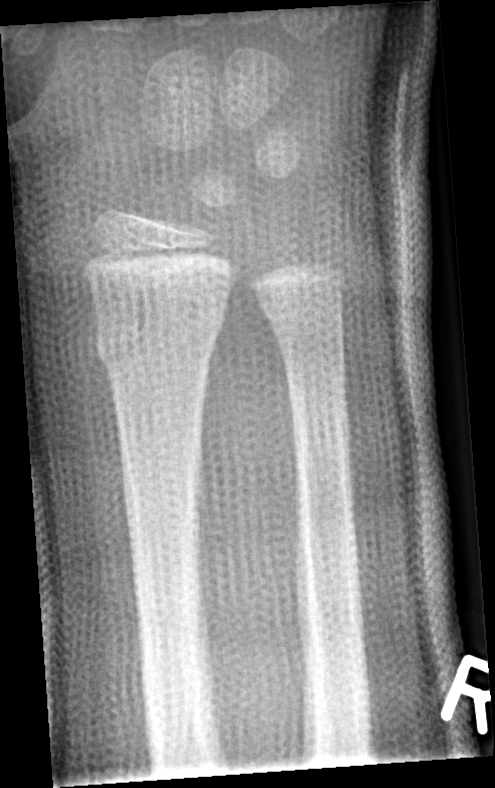
PA view | right wrist radiograph | follow-up study | detector: Siemens.
FINDINGS — AO/OTA classification: 23r-M/2.1. Fracture — 94 304 227 370.